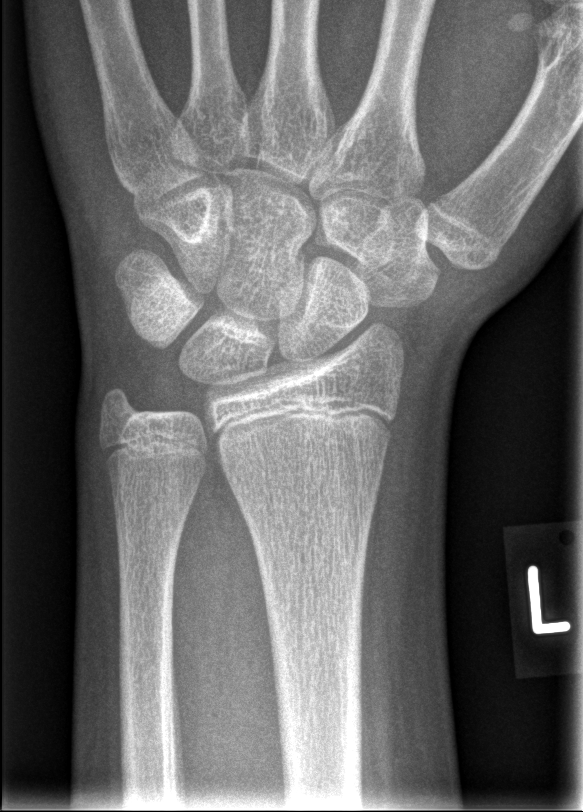

Left pediatric wrist radiograph · posteroanterior view · 583 by 812 pixels.
- No fracture bounding box.